Lat, R wrist X-ray, age 10.9 y, male

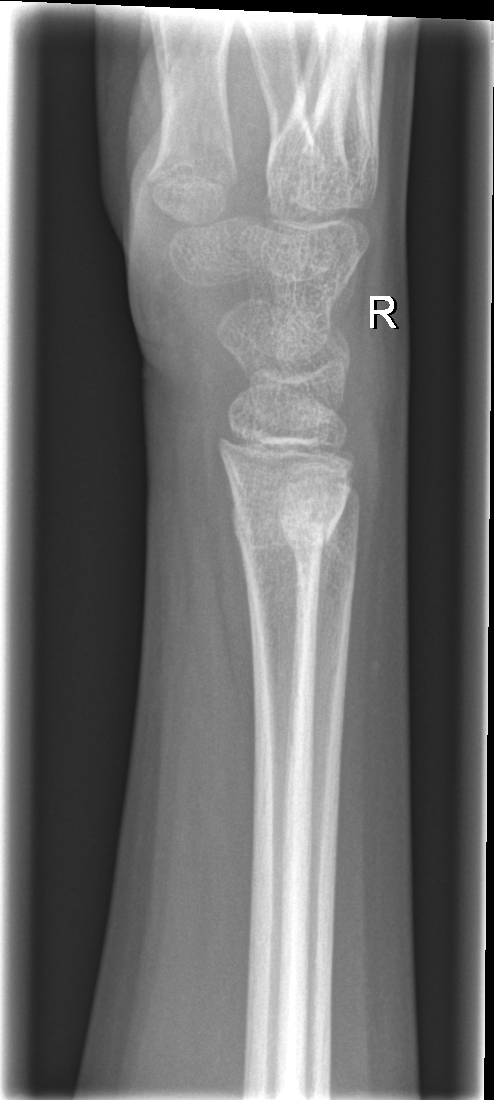

Periosteal thickening identified at <315,516>-<341,684>.
Fx identified at <229,498>-<346,561>.
Fracture classified AO/OTA 23-M/3.1.